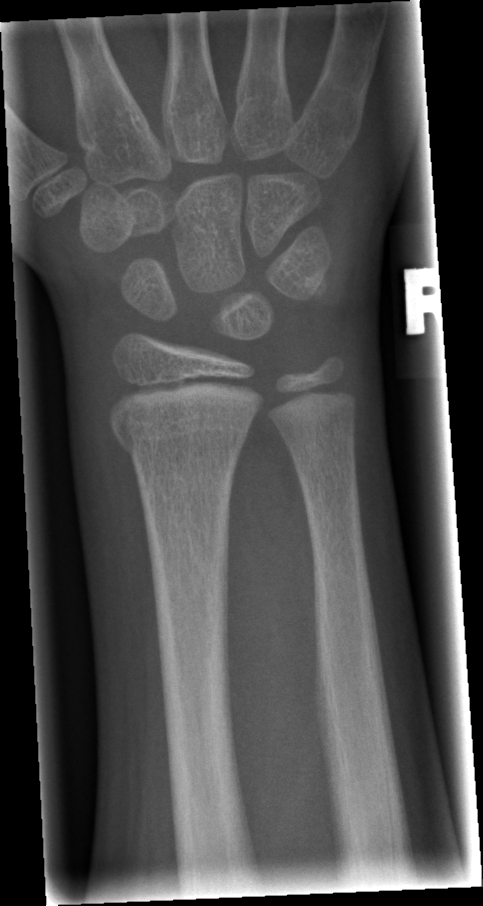 Posteroanterior projection; right wrist XR; initial study —
FINDINGS: Fracture classified AO/OTA 23r-M/2.1. One bone fracture at [109, 406, 253, 475].